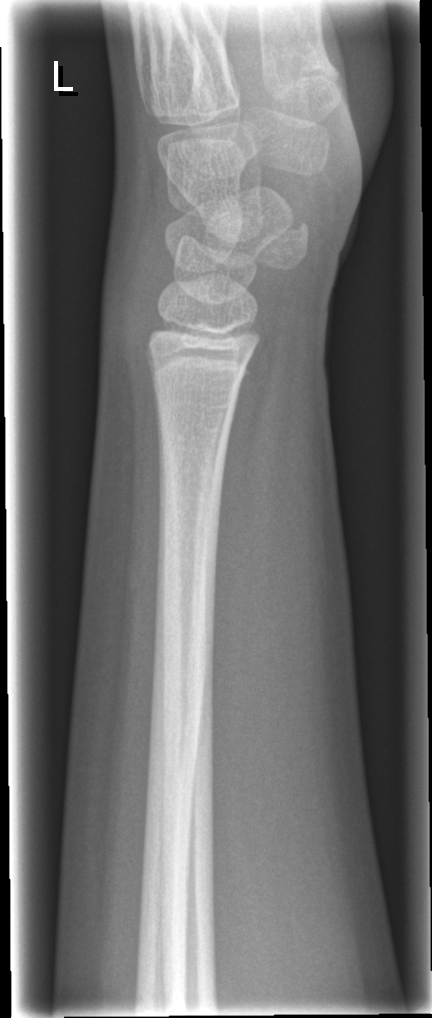 Lat view; left wrist pediatric wrist radiograph; female, 8.1 yo; presentation radiograph; detector: Siemens —
Bone fracture = none labeled